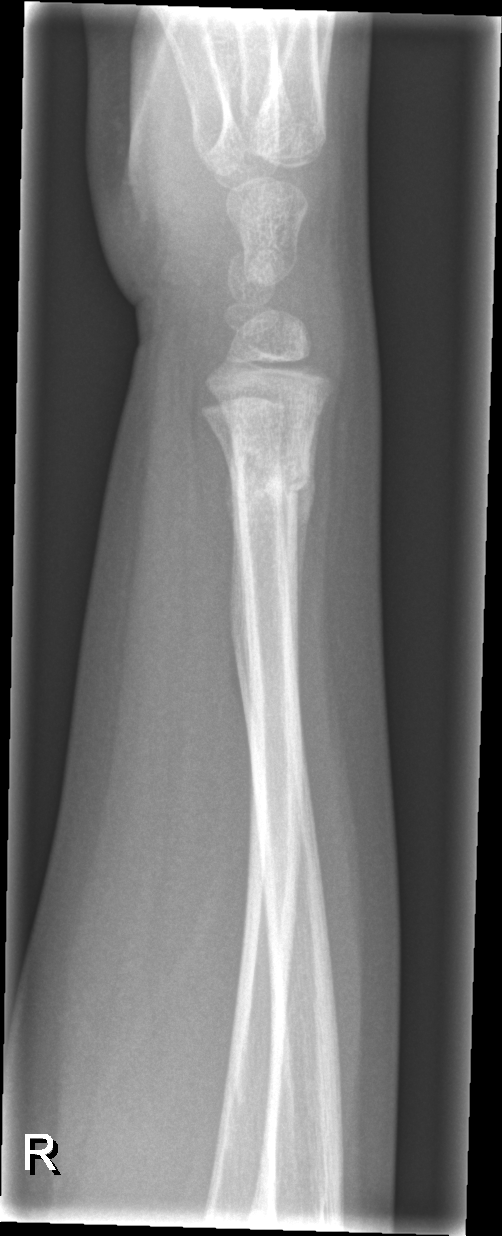 Lat view · Rt wrist radiograph · image width 72.3 mm:
FINDINGS — (boxes as x1,y1,x2,y2 (top-left / bottom-right, pixel units)) Periosteal new bone identified at [x1=293, y1=414, x2=319, y2=628]. Fx — [x1=223, y1=444, x2=316, y2=526].